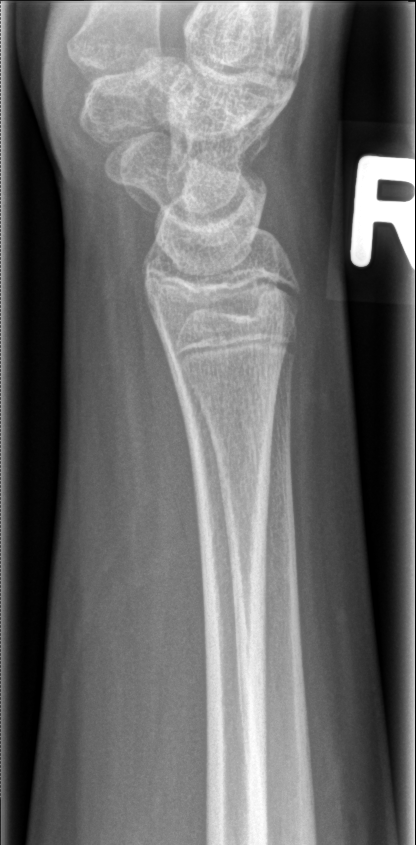

Lateral projection · R wrist radiograph · female, 12.5 yo · image 59.9 mm wide
Fx = none labeled